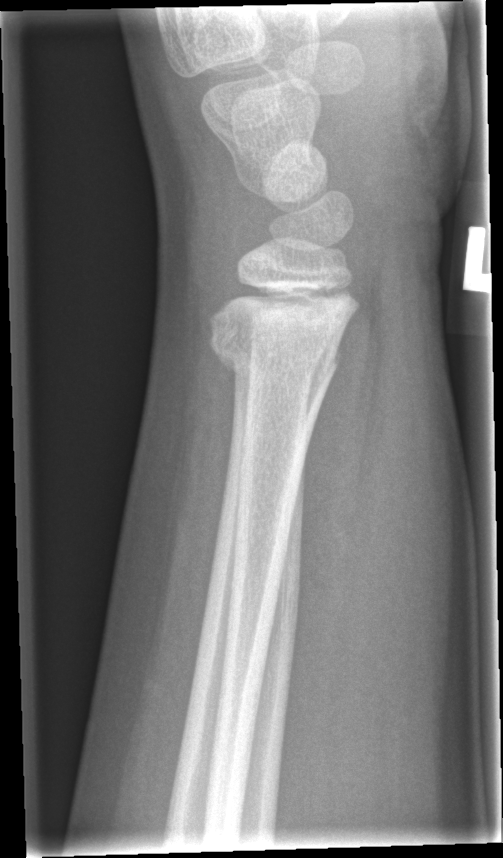
Lat view; left plain radiograph of the wrist; detector: Siemens.
Findings: (boxes as x1,y1,x2,y2 (top-left / bottom-right, pixel units)) Fx: [x1=205, y1=305, x2=342, y2=380]. Pronator quadratus fat-pad sign identified at [x1=277, y1=224, x2=400, y2=628]. Fracture classified AO/OTA 23r-M/3.1.